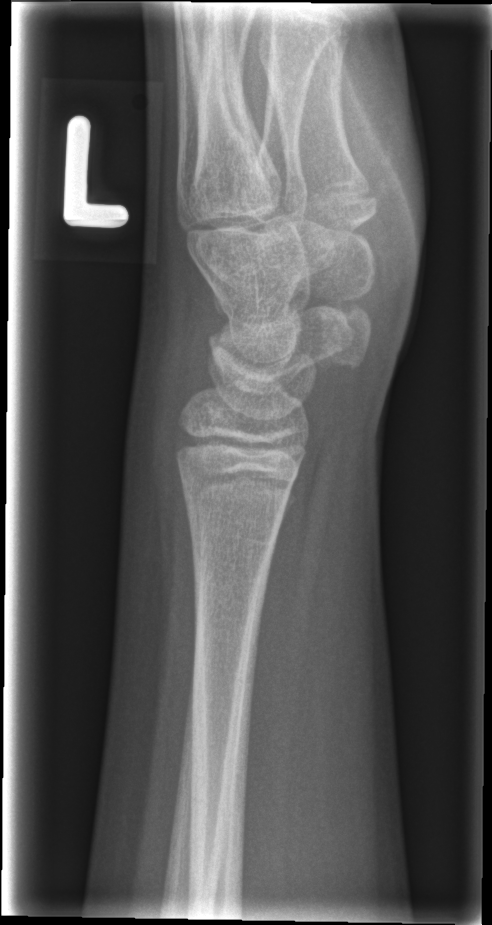 Left wrist pediatric wrist radiograph · lateral projection · 10.9y F · index exam
Findings: Fracture: none labeled.